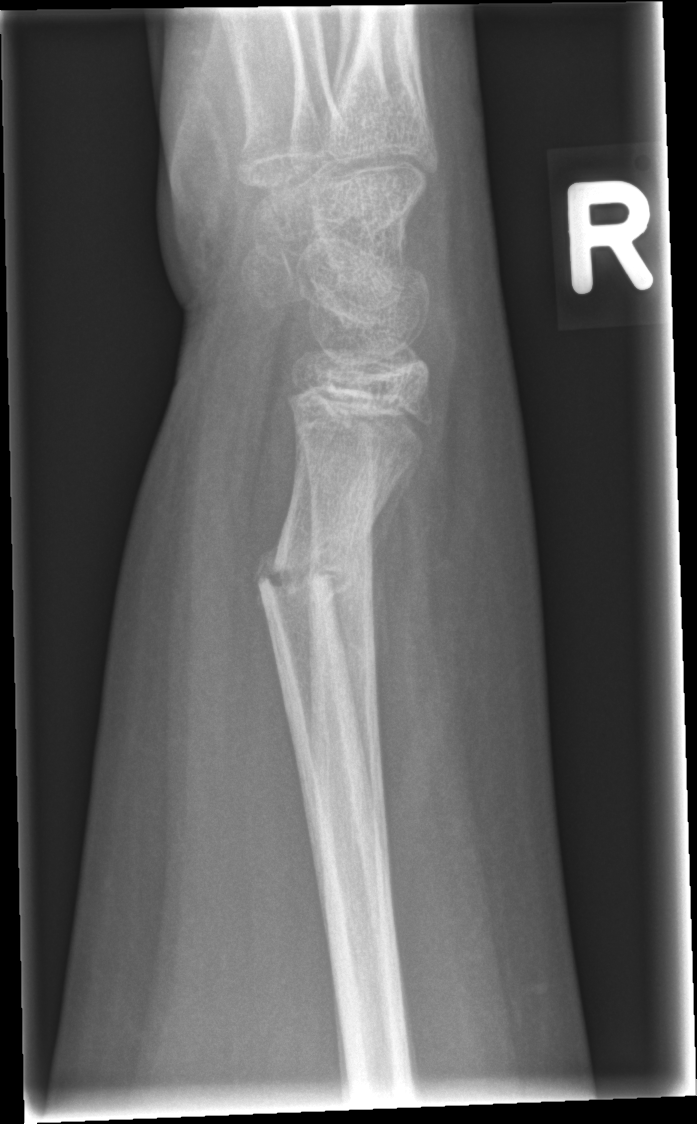

Right wrist plain film; lat view; subsequent exam; image 100.4 mm wide —
(pixel coordinates, top-left origin, xyxy)
Periosteal new bone = (left=334, top=451, right=424, bottom=726); (left=253, top=546, right=282, bottom=614)
AO/OTA = 23r-M/3.1; 23u-M/2.1; 23u-E/7
Bone fracture = 1 @ (left=252, top=541, right=352, bottom=614)
Osteopenia = present